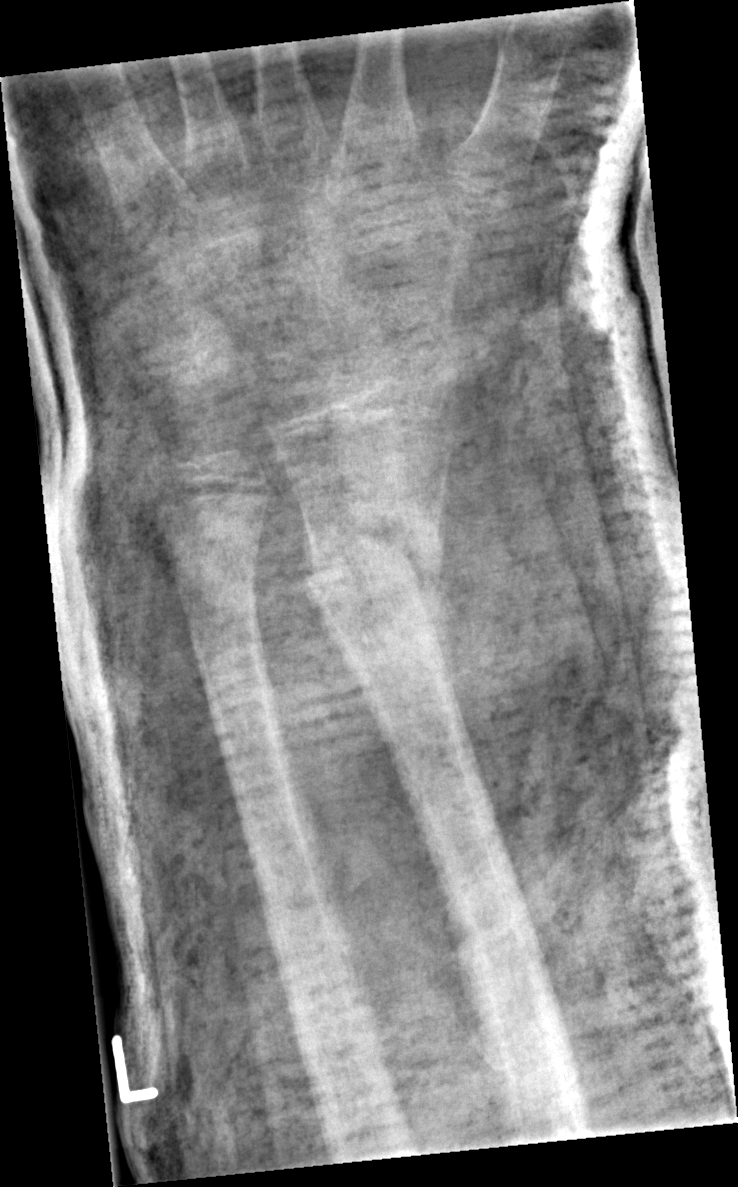
L plain radiograph of the wrist | frontal view | age 9.7 y, boy | image size 738x1187:
(boxes as x1,y1,x2,y2 (top-left / bottom-right, pixel units))
Periosteal thickening = <421,572>-<474,748>
AO/OTA = 23r-M/3.1; 23u-M/2.1
Fx = 2 @ <299,499>-<446,634>; <175,568>-<264,631>